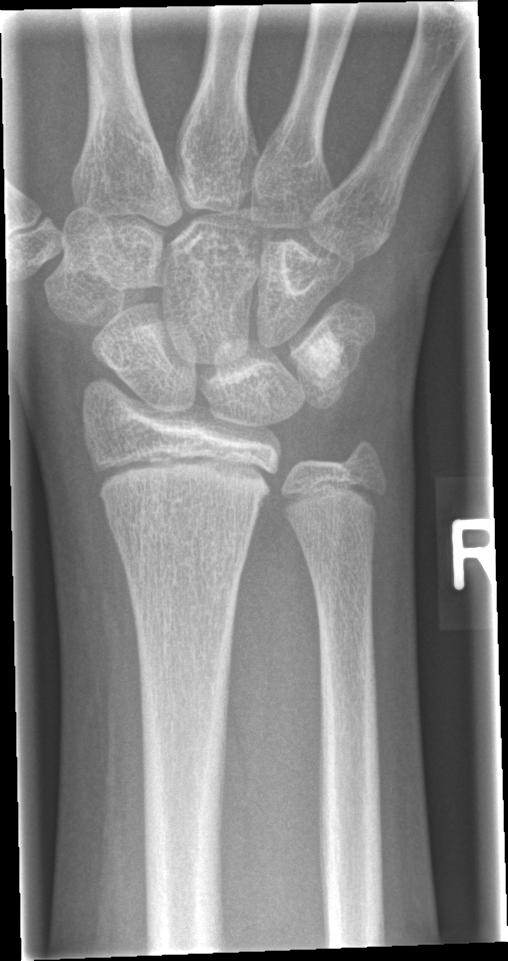 PA/AP, right plain radiograph of the wrist, image 73.2 mm wide, 508 by 961 pixels —
FINDINGS: Fracture classified AO/OTA 23r-M/2.1. Fx: [101, 492, 258, 578].